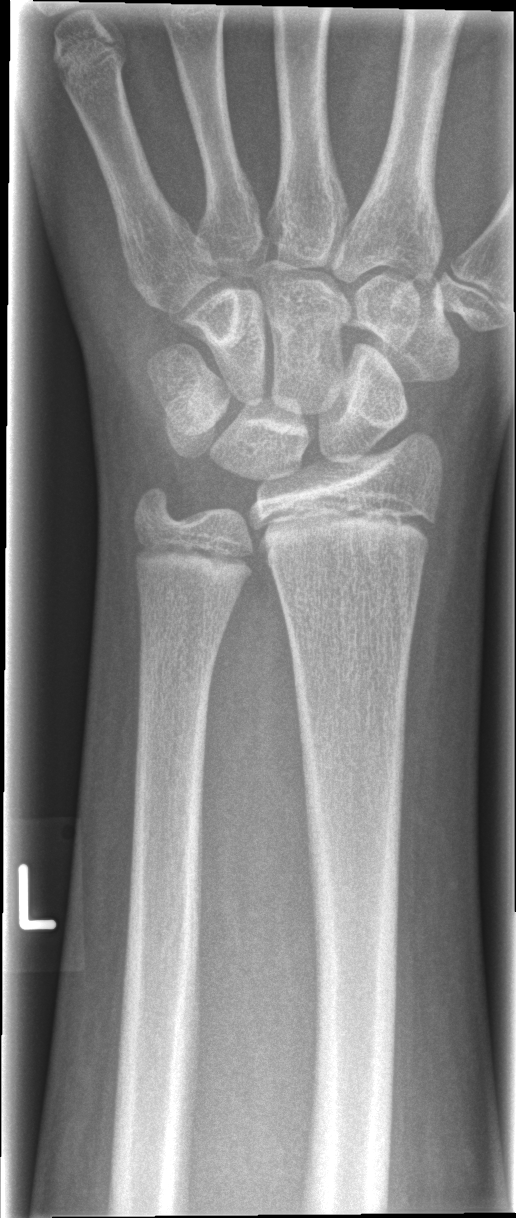 L wrist X-ray · PA view —
Bone fracture = none labeled